PA/AP | Lt pediatric wrist radiograph | initial study —

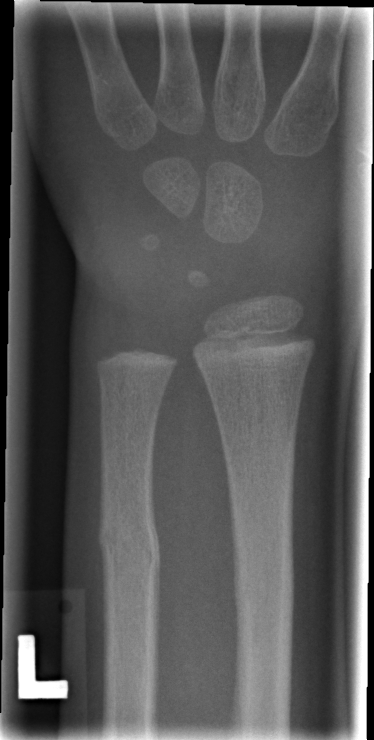 (boxes as x1,y1,x2,y2 (top-left / bottom-right, pixel units))
Q: Locate any fractures.
A: One fracture at <94,510>-<166,589>